Left wrist XR · lateral view · pediatric patient (male, age 6.7):
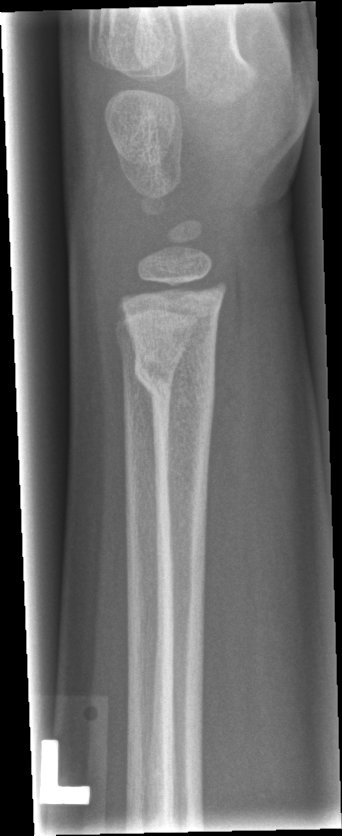 FINDINGS: Fracture — <132,345>-<218,410>. AO/OTA classification: 23-M/2.1.